Lat view; right wrist plain film; pediatric patient (male, age 7.8); cast in situ — 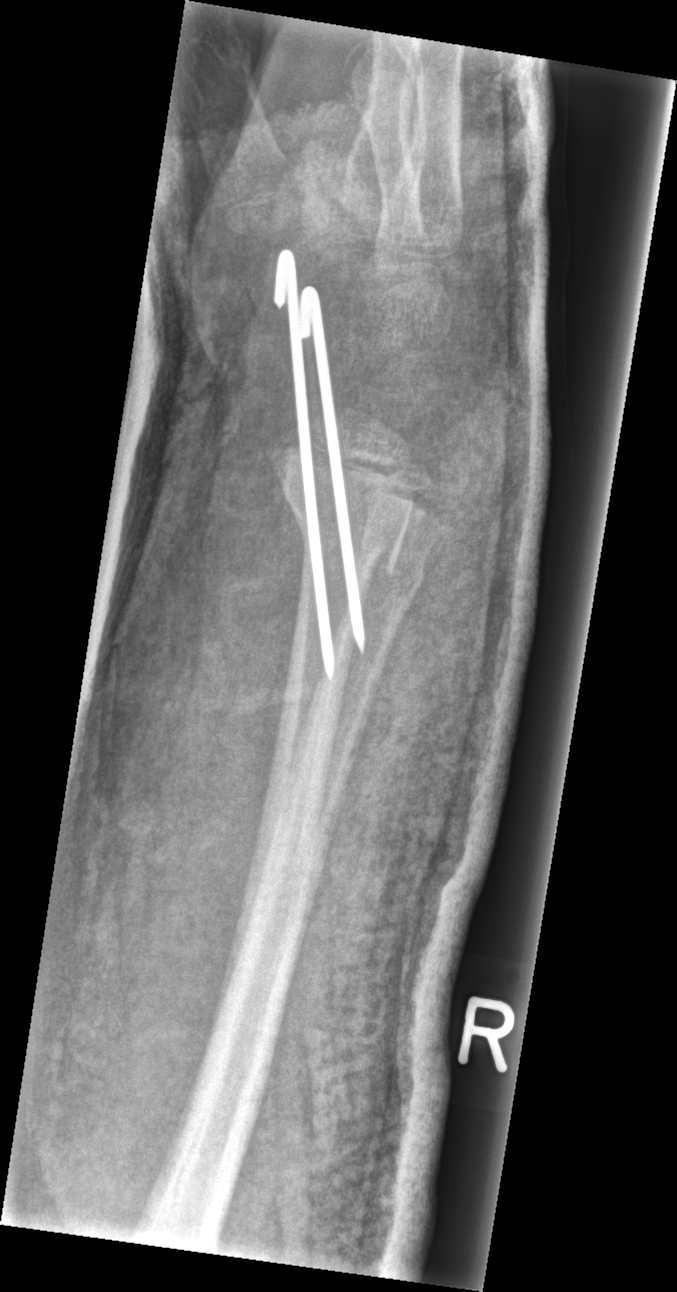

Metallic hardware = bbox(274, 249, 334, 682), bbox(299, 286, 365, 655)
AO/OTA = 23-M/3.1
Fracture = bbox(281, 491, 404, 584), bbox(356, 537, 432, 604)